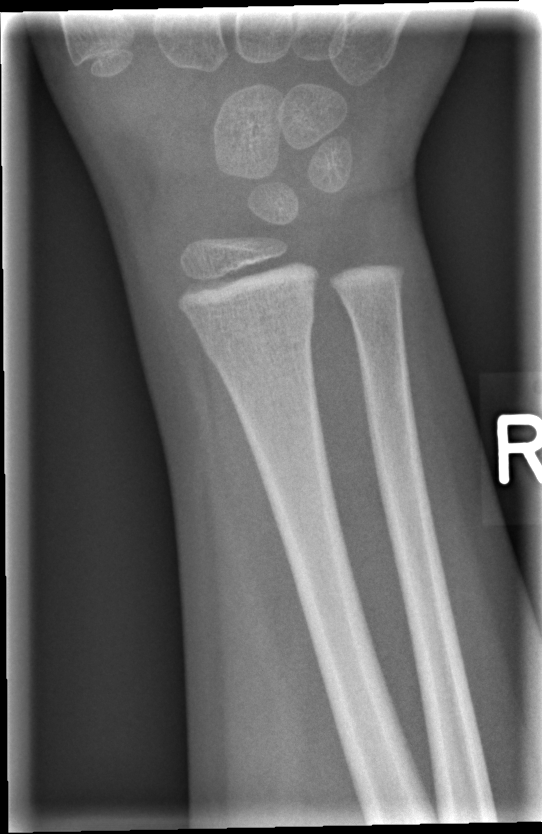
R wrist X-ray · posteroanterior view · male, 4.9 yo · presentation radiograph · image 78.0 mm wide:
Pixel coordinates, top-left origin, xyxy. Fx identified at bbox(196, 300, 317, 362).